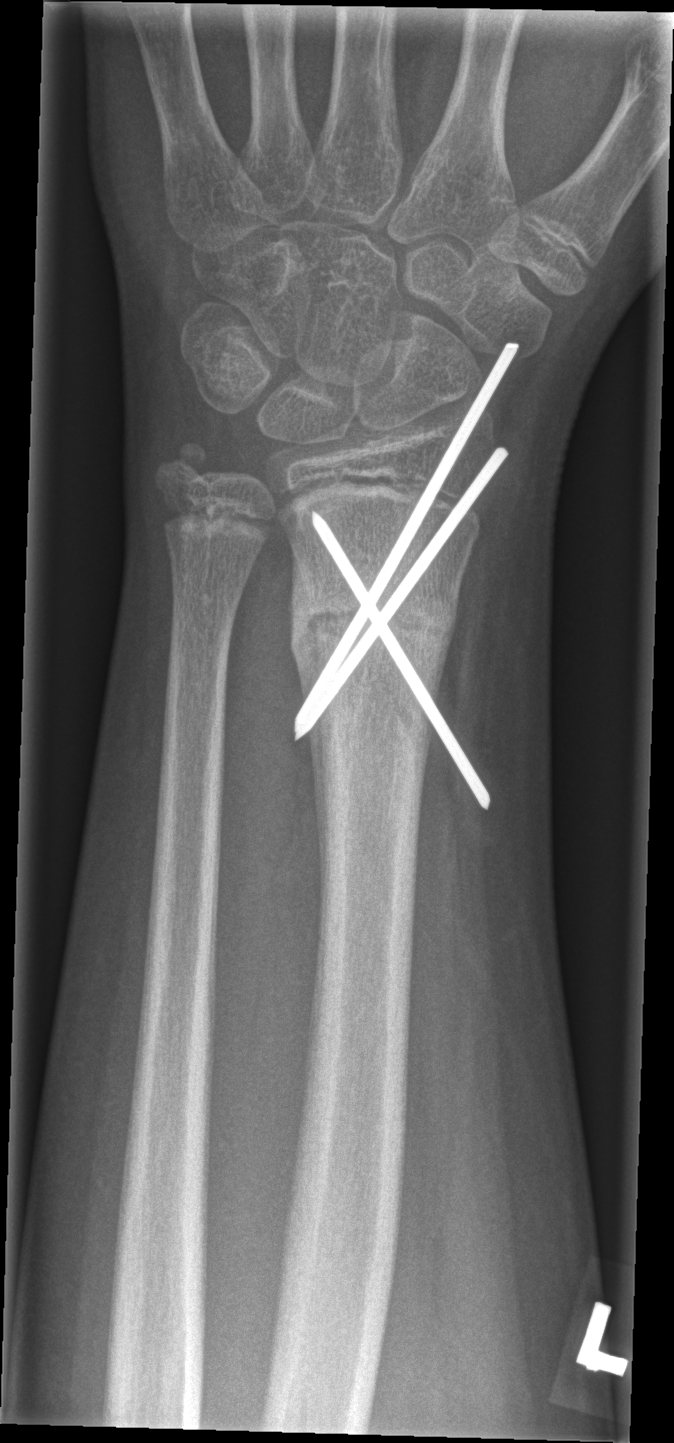 Left wrist radiograph | PA/AP projection | boy, 13.6 yo:
Hardware identified at 285 336 529 810. Fracture classified AO/OTA 23r-M/3.1; 23u-E/7. Fracture: 289 586 460 671; 153 433 220 497.